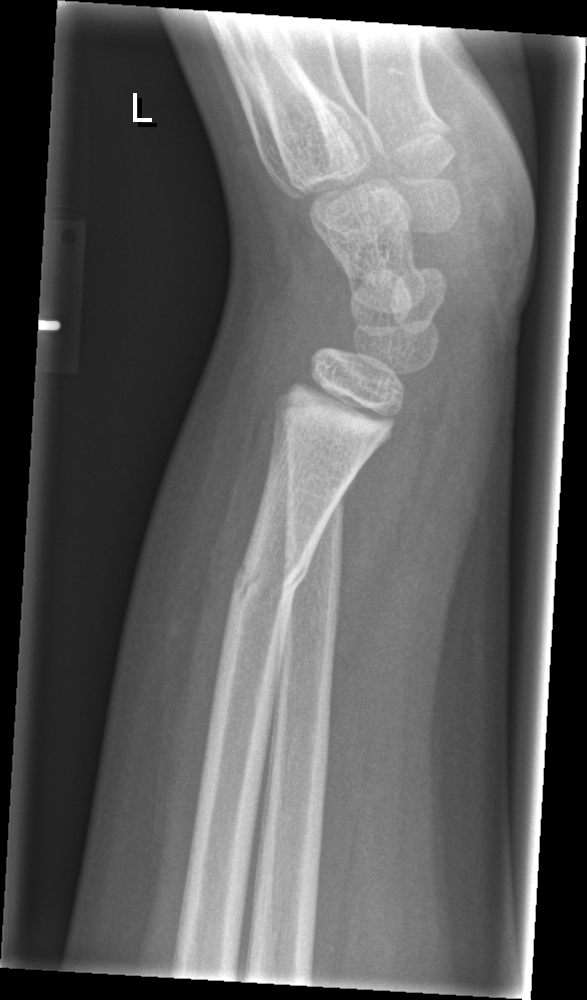
L plain radiograph of the wrist | lateral projection | age 7.9 y, boy | presentation radiograph | 587 by 1000 pixels:
One fracture at bbox(227, 546, 314, 619).